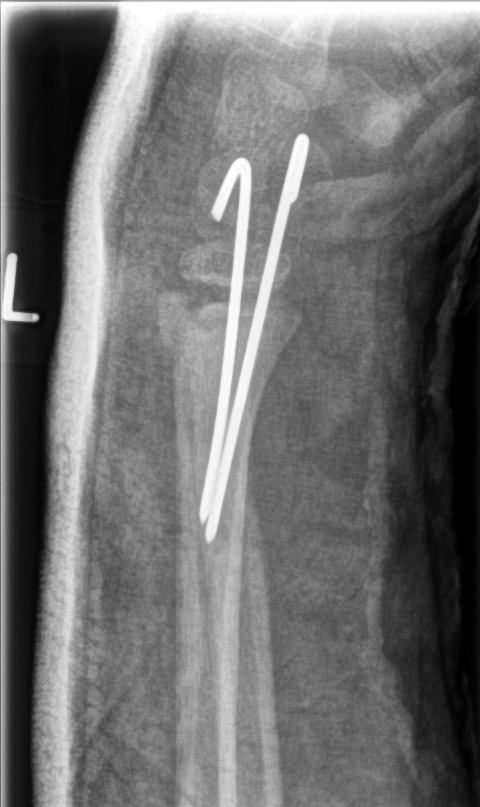 Lateral view, Lt wrist XR, 11.6y M, 480 x 807 px
Fracture: 1 @ [x1=151, y1=273, x2=227, y2=382]
AO classification: 23r-E/2.1; 23u-M/3.1; 23u-E/7
Hardware: 1 @ [x1=196, y1=131, x2=313, y2=546]